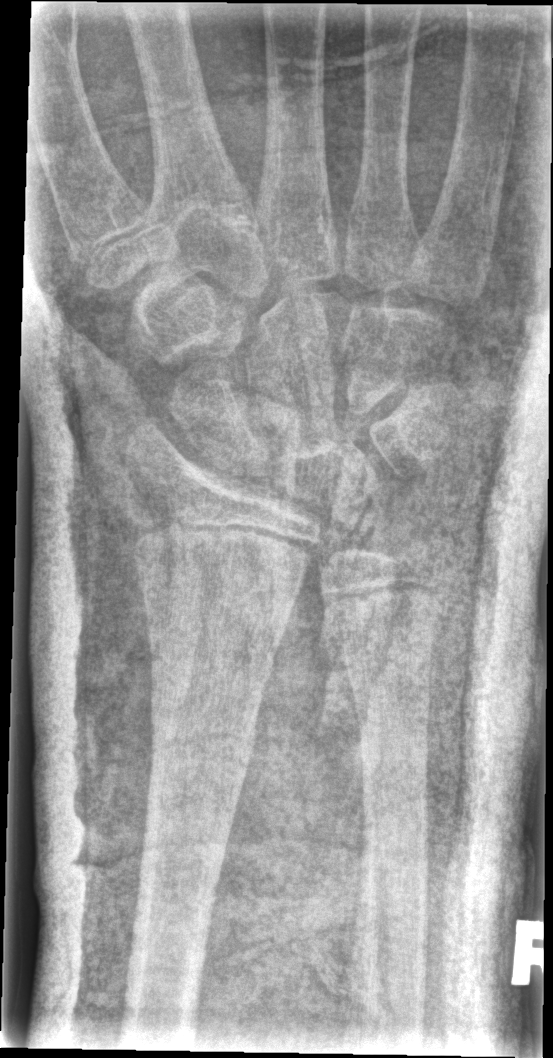
PA; right wrist XR; 13.7-year-old boy; cast in situ:
AO code 23r-M/3.1.
Fracture present, but no bounding box because it is not clearly seen in this view.